L wrist plain film; AP view; 3.9-year-old female: 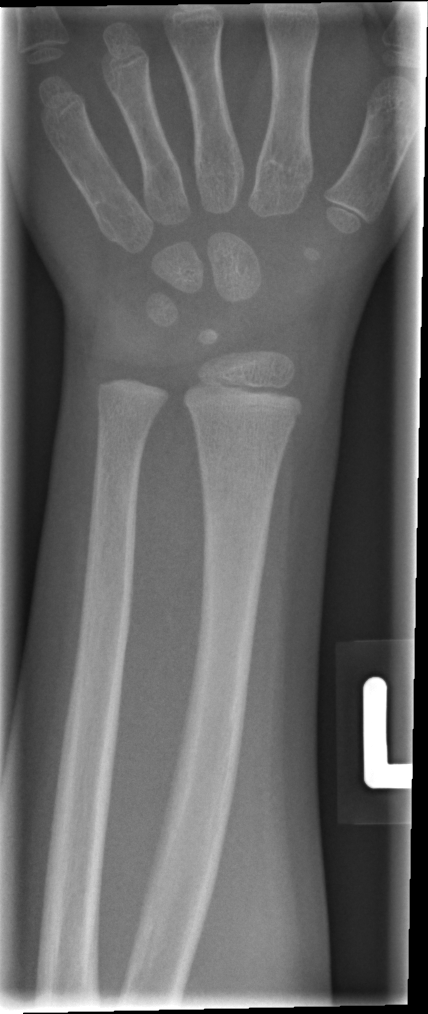 No Fx annotated.